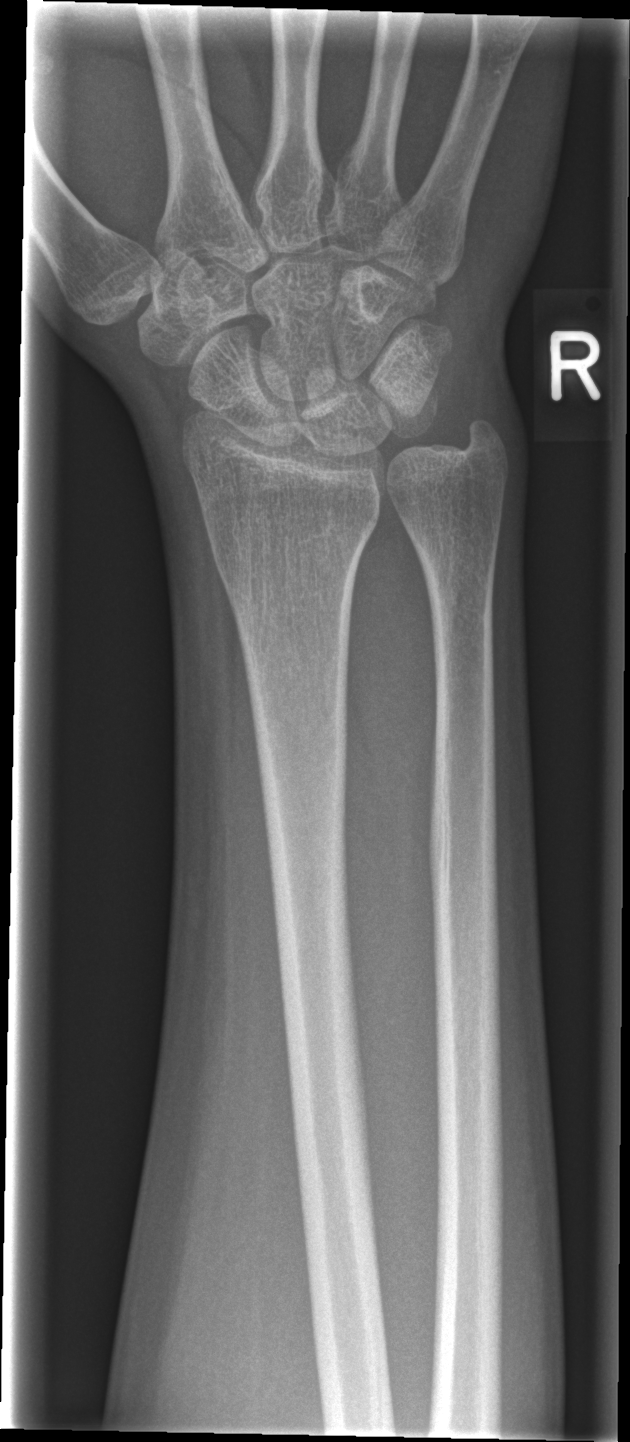 AP, right plain radiograph of the wrist, age 17.7 y, female, image 90.7 mm wide:
fracture: none labeled